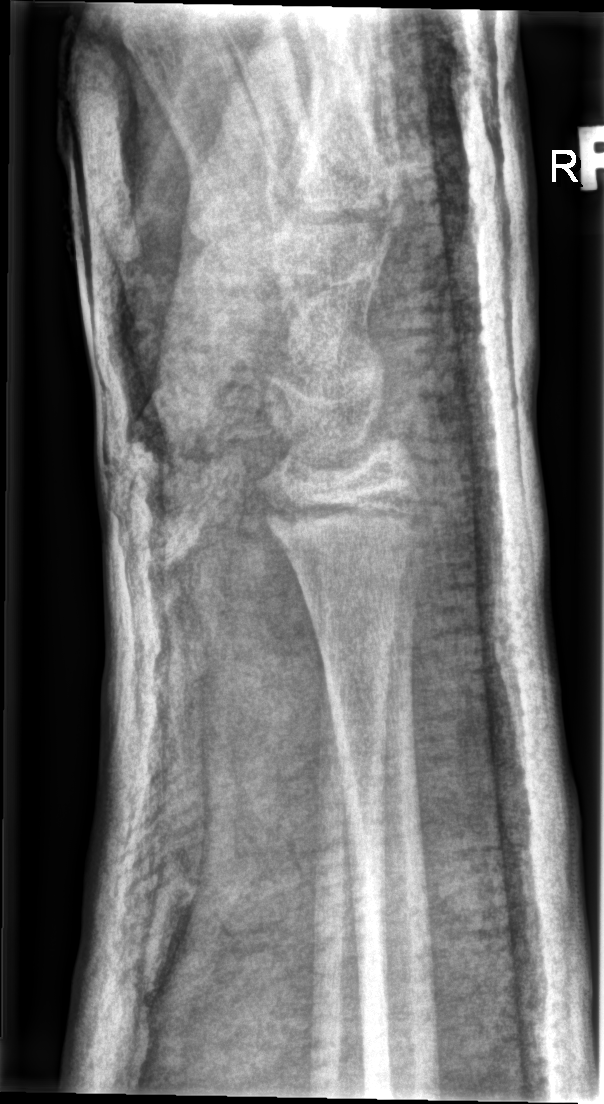
Right plain radiograph of the wrist, lat, 13.8y M
One fracture at [261, 478, 430, 550].